Lateral view · Lt wrist radiograph · 14.5-year-old male · cast in situ · image size 560x1358 — 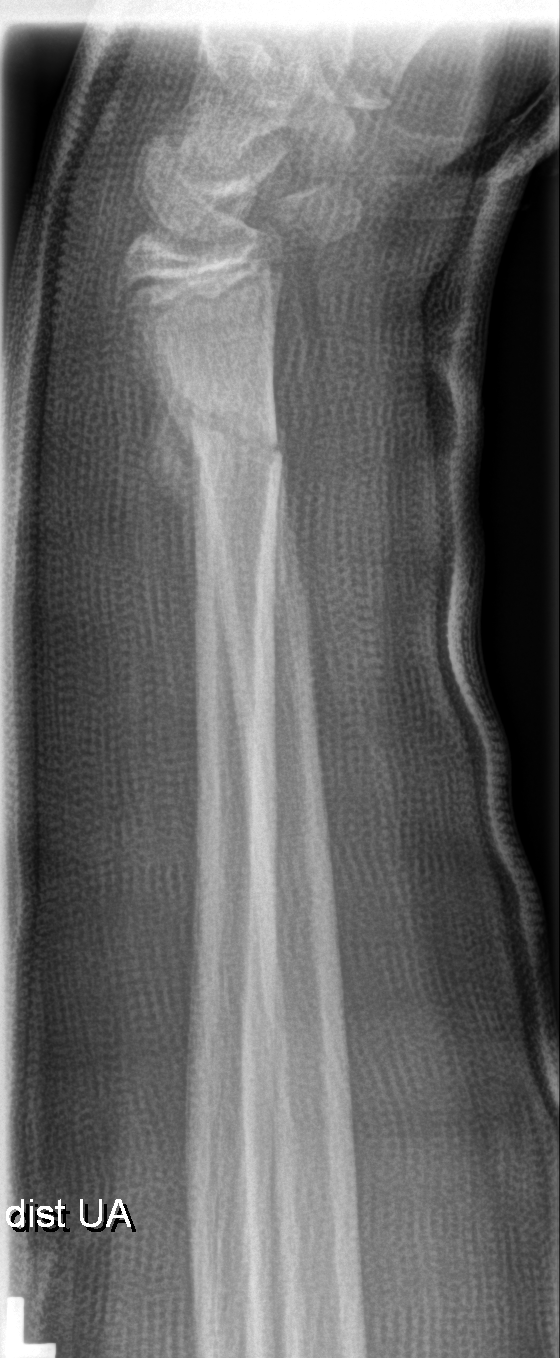
• One periosteal thickening at (left=128, top=320, right=200, bottom=652).
• Fx: (left=168, top=397, right=291, bottom=503).